PA/AP projection · Lt wrist plain film · follow-up study · cast present.
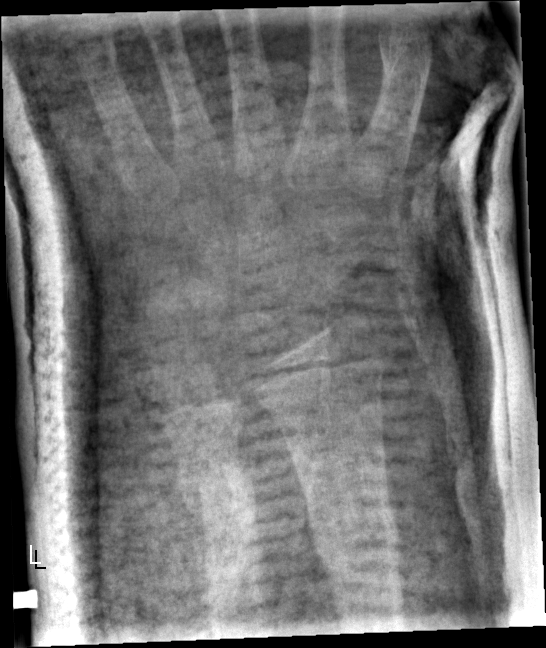 # pixel coordinates, top-left origin, xyxy
fracture: (298, 491, 407, 575) (170, 450, 259, 533)